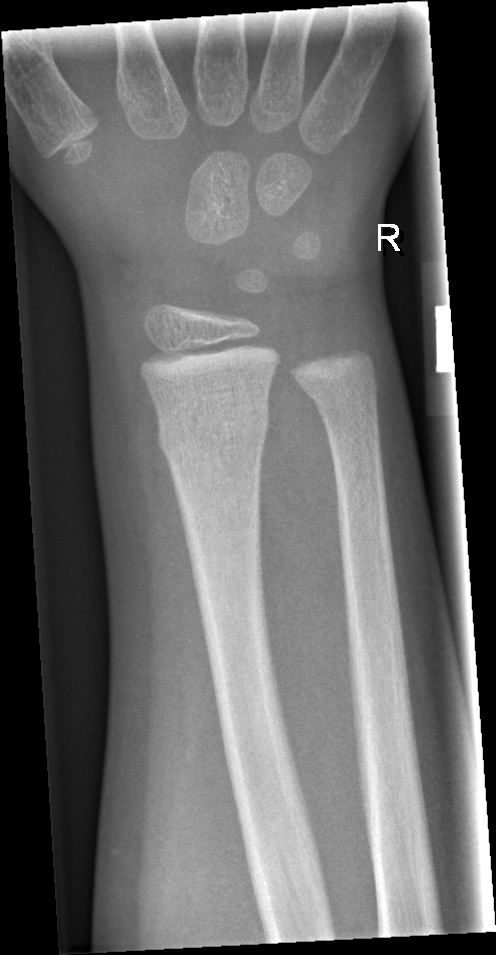
R wrist XR; posteroanterior; index exam; detector: Siemens
Bounding boxes in image-pixel xyxy. Two bone fractures at bbox(154, 397, 272, 459), bbox(303, 377, 380, 412). AO/OTA classification: 23-M/2.1.